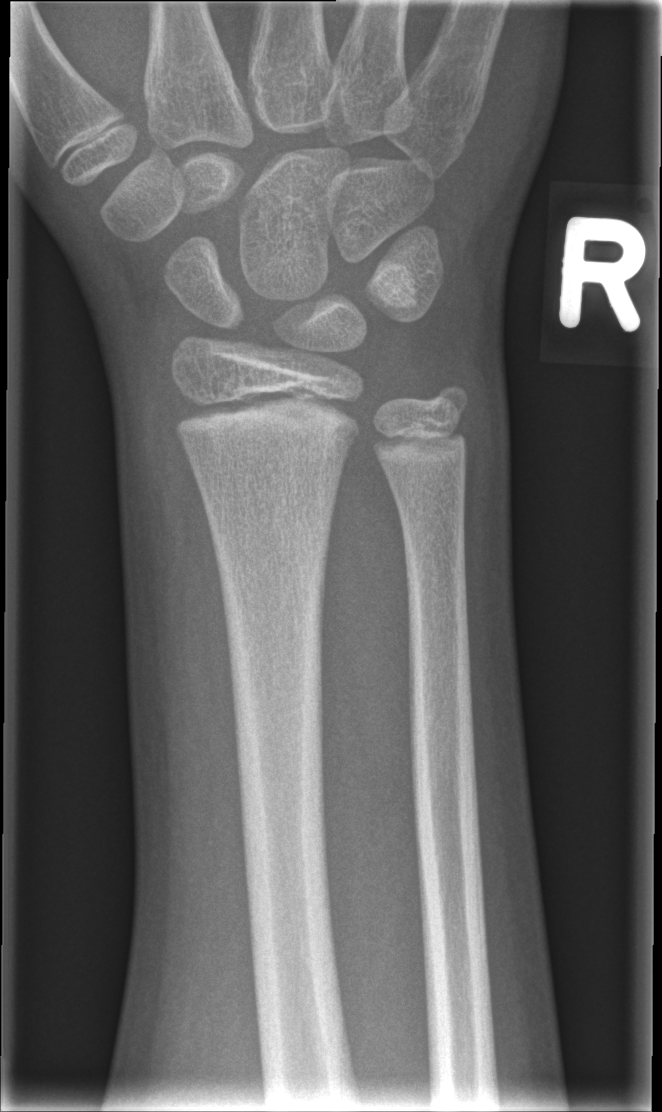

Frontal view · right wrist X-ray · initial study · 95.3 mm image width:
(pixel coordinates, top-left origin, xyxy)
fracture = bbox(171, 374, 364, 455)